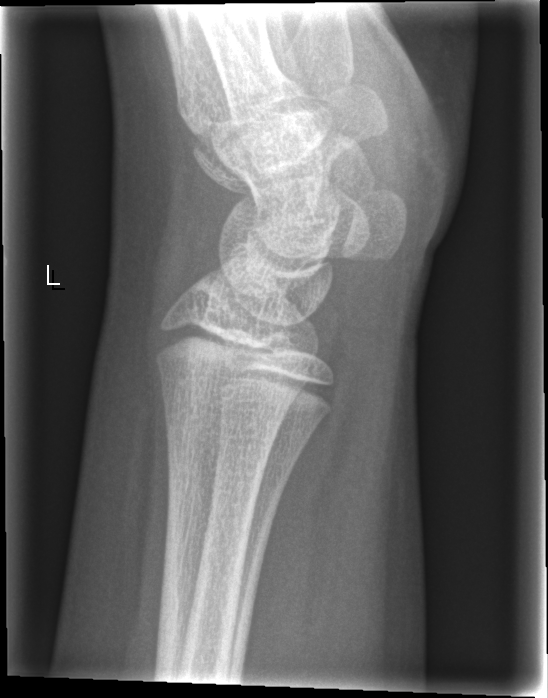

Lat · left wrist plain radiograph of the wrist · girl, 10.7 yo · initial study · image 78.9 mm wide · 548 x 698 px.
Bone fracture: none labeled